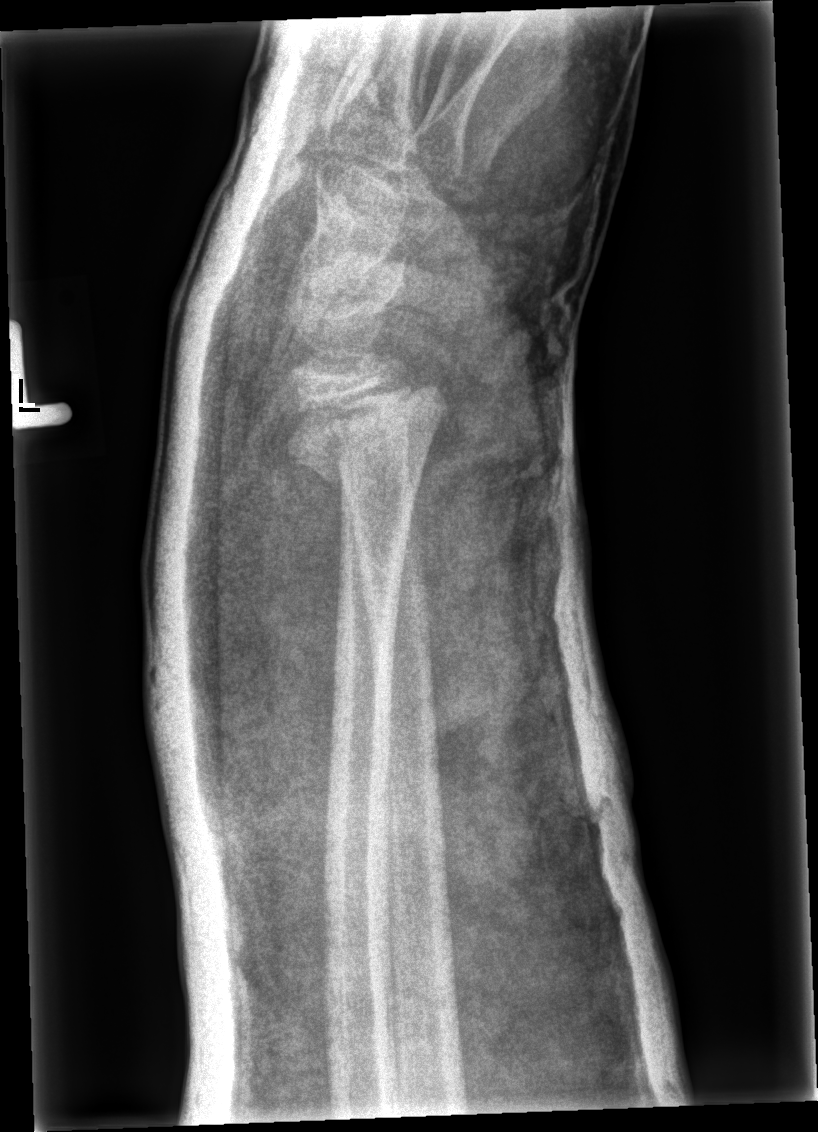 Lat, Lt wrist plain film, follow-up study, cast in situ, Siemens, image 117.8 mm wide.
* Bounding boxes in image-pixel xyxy.
* AO code 23r-E/2.1; 23u-E/7.
* One bone fracture at [272, 372, 451, 494].